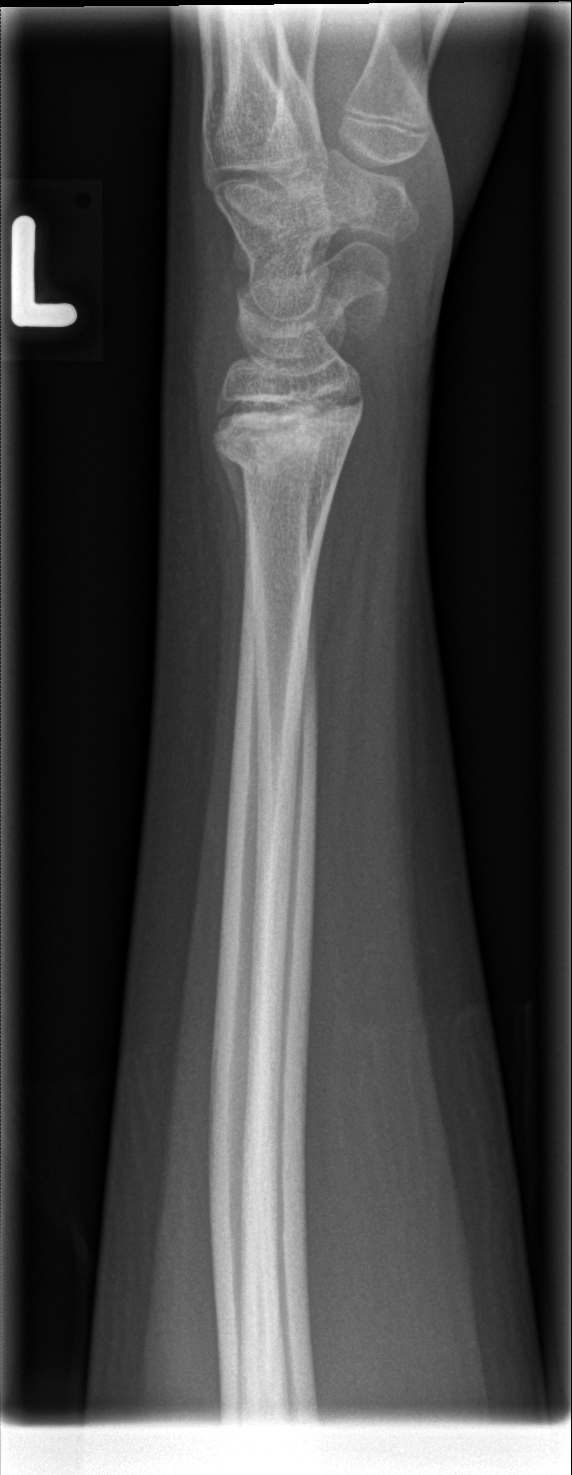
Lt wrist plain film | lat.
FINDINGS — Fx identified at 211 401 365 480. Periosteal reaction — 215 443 248 592. Fracture classified AO/OTA 23r-M/3.1.